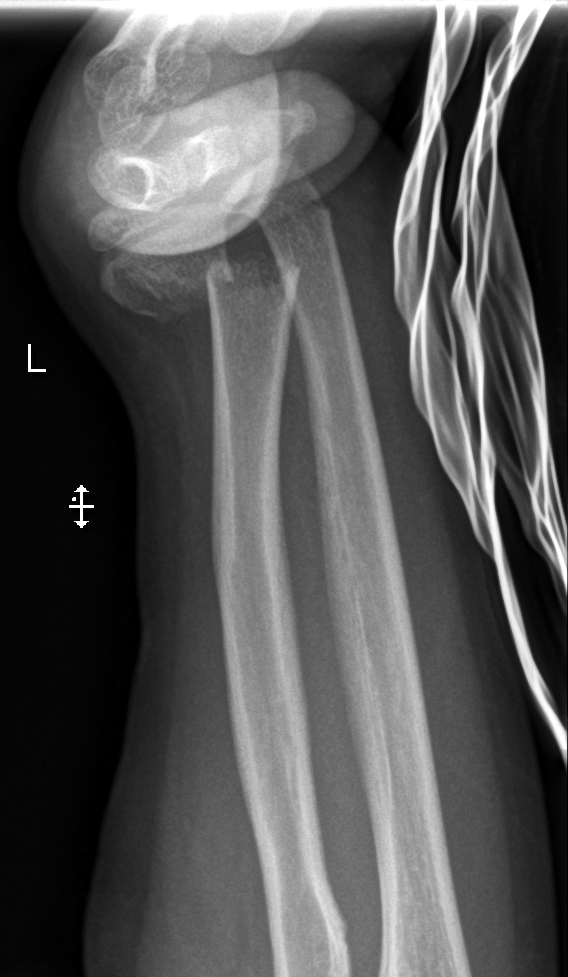 Left wrist plain radiograph of the wrist; lateral projection; 5.7y F; initial study —
Coordinates are [x1, y1, x2, y2] in image pixels. Bone fracture identified at 136,249,303,327 | 255,185,339,241.